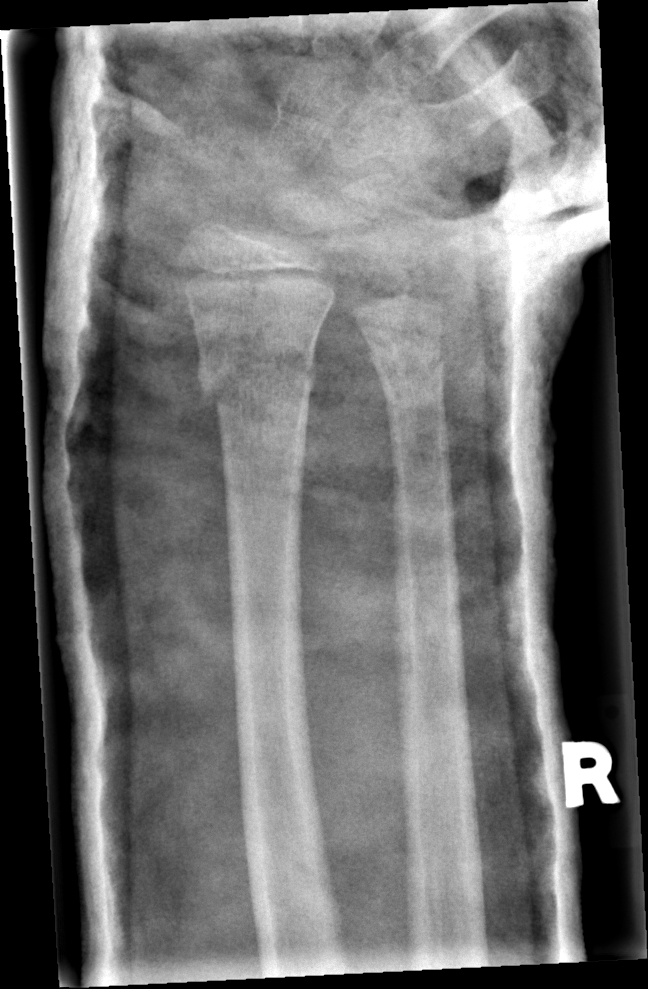

AP projection, right wrist XR, follow-up study, in cast —
fracture: 2 @ (192, 339, 322, 422), (363, 336, 449, 396)
ao: 23r-M/3.1; 23u-M/2.1